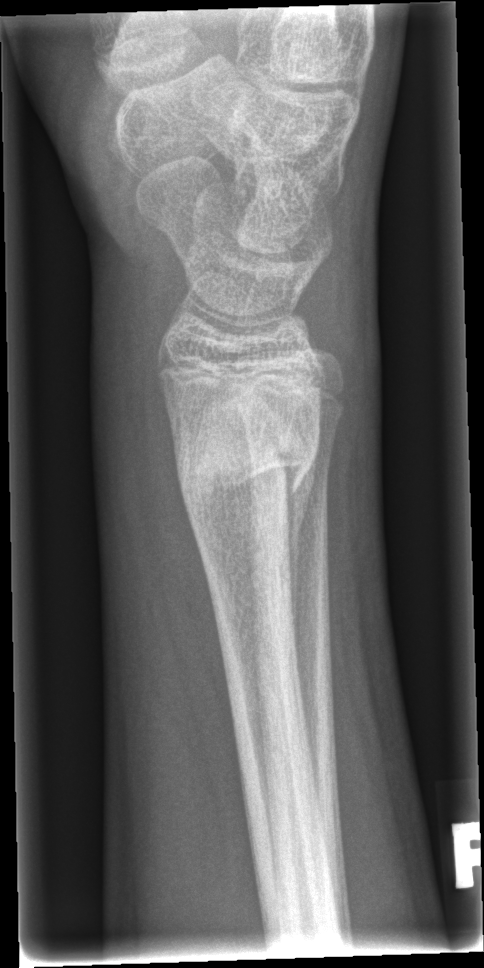
Lateral · R pediatric wrist radiograph · pediatric patient (boy, age 13.8)
bone fracture: 1 @ 162 388 324 517
AO/OTA: 23r-M/3.1; 23u-E/7
periosteal reaction: 1 @ 286 440 318 665